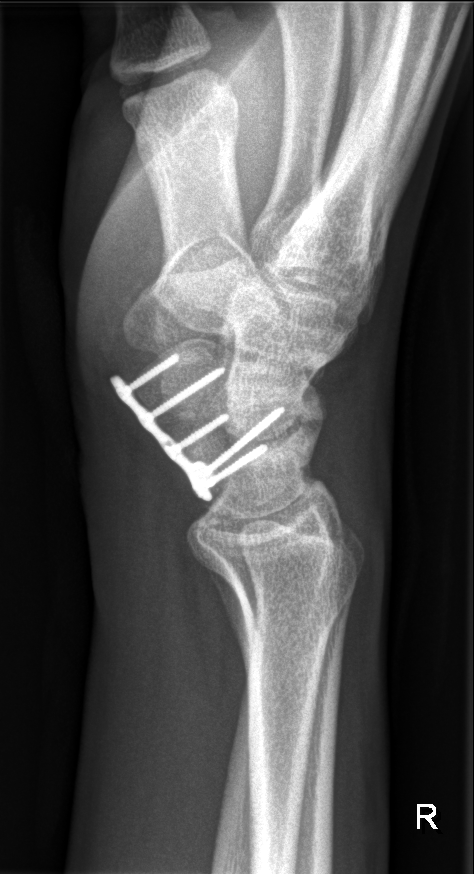

Lateral, right wrist XR, 16.3y M, 474x874:
(coordinates are [x1, y1, x2, y2] in image pixels)
hardware = 1 @ [x1=106, y1=349, x2=290, y2=503]
fracture = present but not clearly seen in this view
AO/OTA = 72B(b)